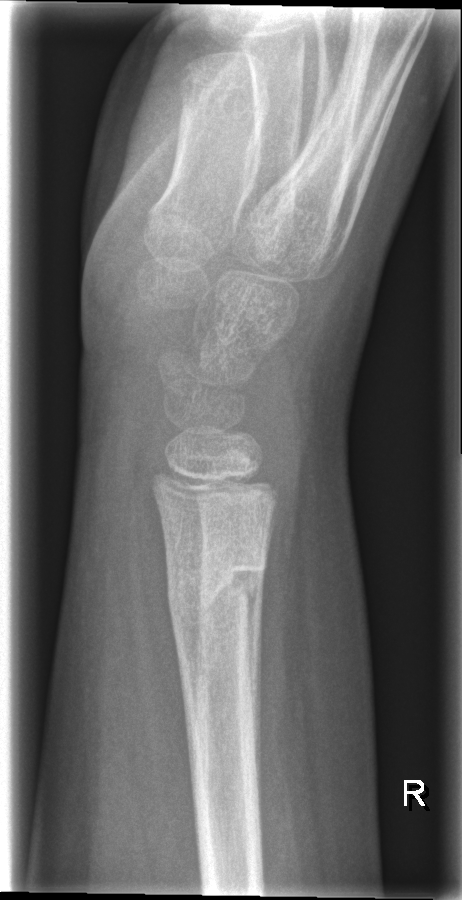 Rt plain radiograph of the wrist | lateral | 8-year-old male | 462x900 —
* Fx: (164, 556, 269, 633).